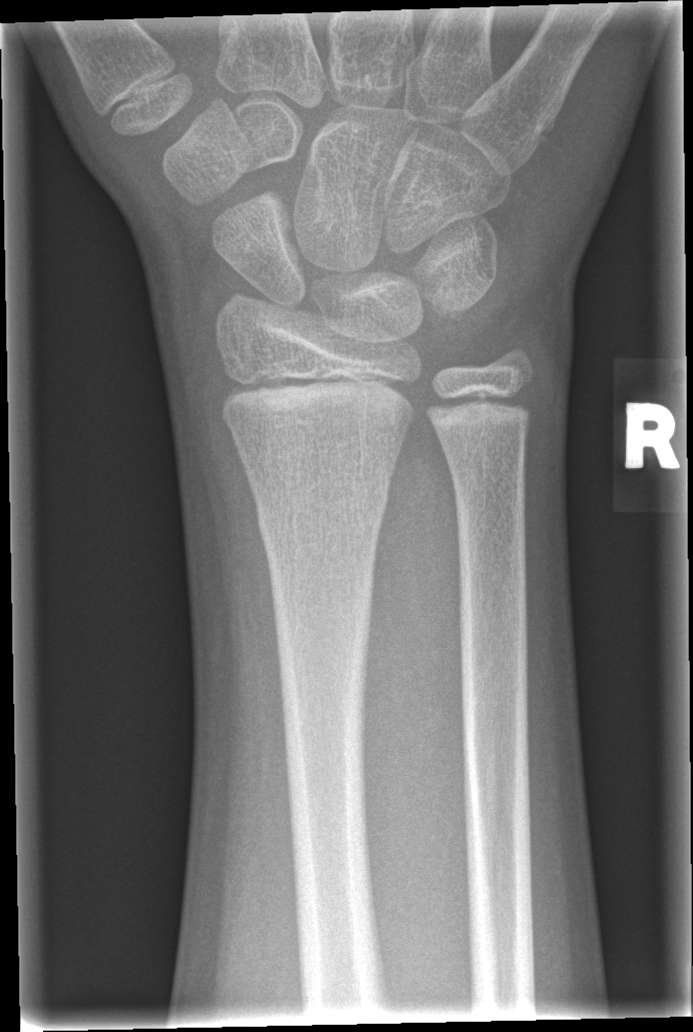
AP view · R wrist X-ray · presentation radiograph:
Bounding boxes in image-pixel xyxy.
Bone fracture: [255, 485, 391, 547].